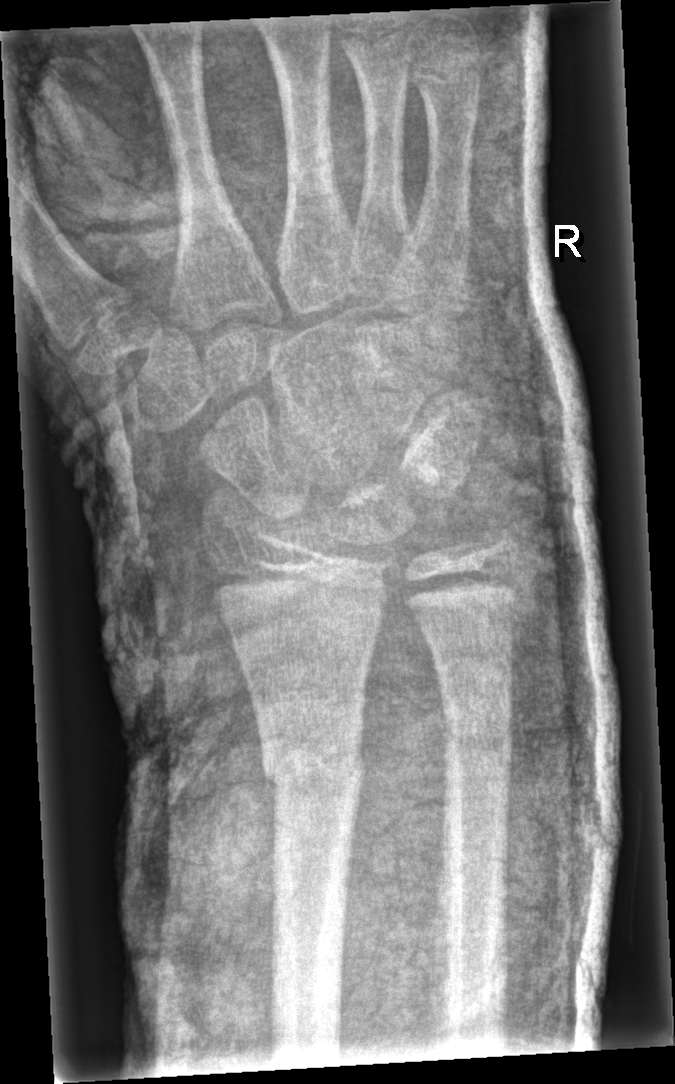

Rt wrist plain film | frontal projection | pediatric patient (male, age 11.8)
Coordinates are [x1, y1, x2, y2] in image pixels.
Two bone fractures at (256, 725, 366, 796); (442, 695, 516, 759).